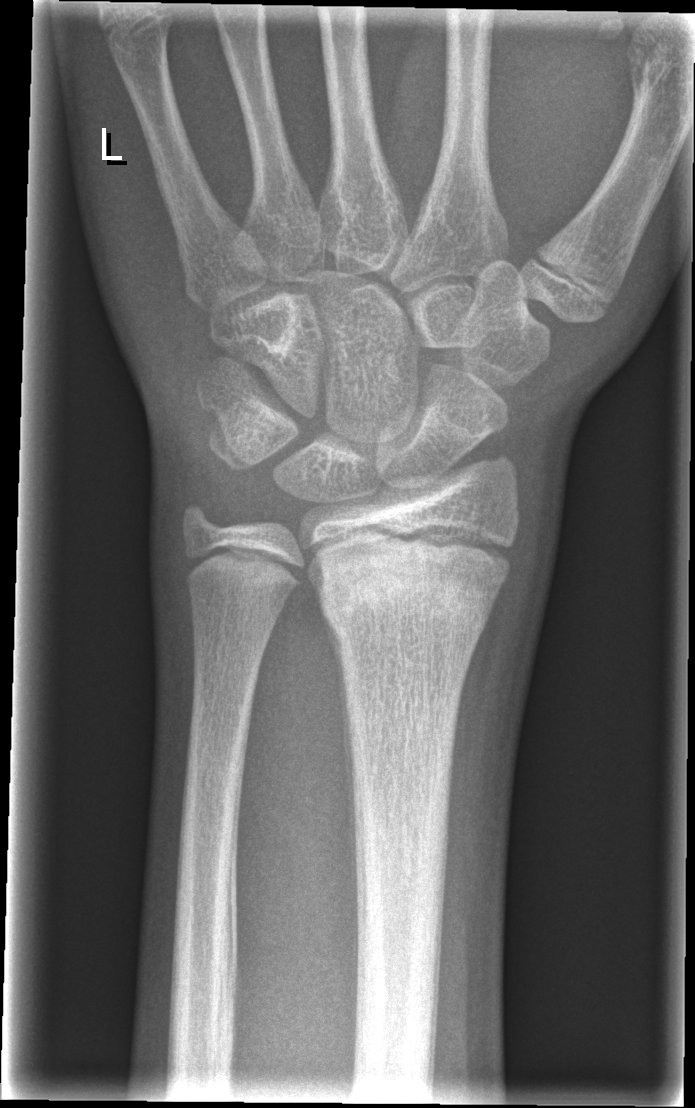 PA/AP view, left wrist plain radiograph of the wrist, 695 by 1108 pixels.
# boxes as x1,y1,x2,y2 (top-left / bottom-right, pixel units)
fracture: [x1=309, y1=532, x2=508, y2=639]
periostealreaction: [x1=320, y1=612, x2=359, y2=986]
osteopenia: present
ao: 23r-M/2.1